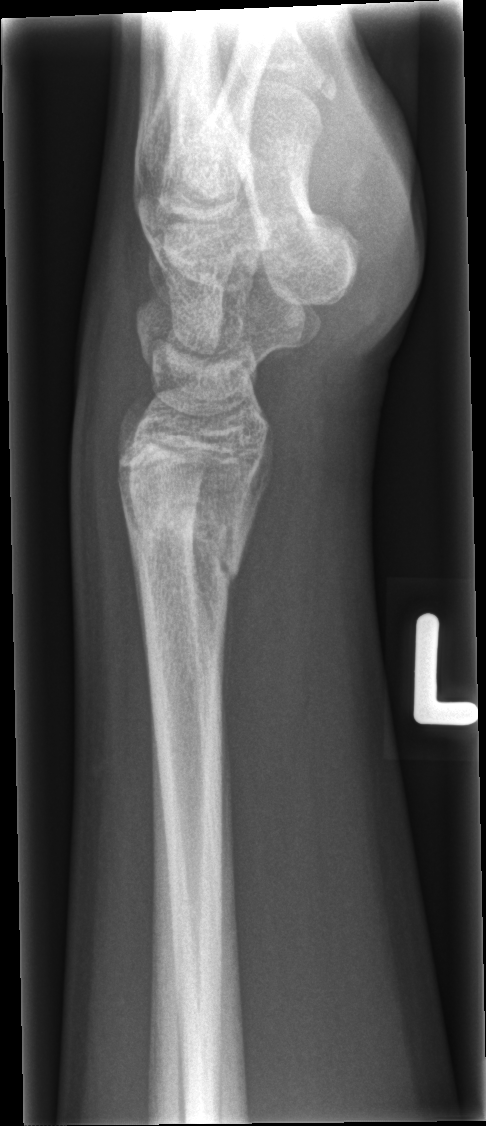

Left wrist XR; lat; 13.3y F —
Q: Is there a fracture?
A: One Fx at [x1=119, y1=484, x2=249, y2=612]